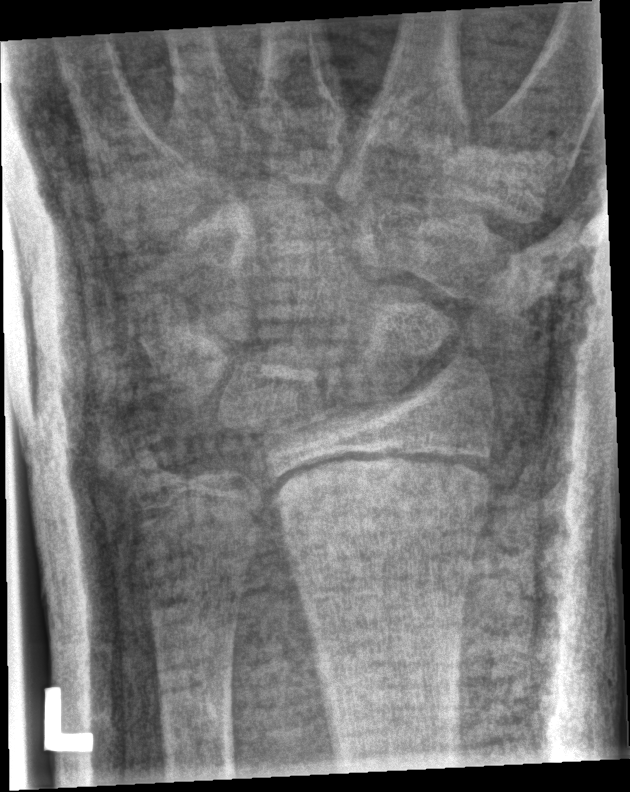
L pediatric wrist radiograph, frontal, boy, 13.7 yo, 630x792:
Findings: AO code 23r-E/2.1; 23u-E/7. Fx identified at (271, 451, 498, 544); (117, 432, 184, 499).